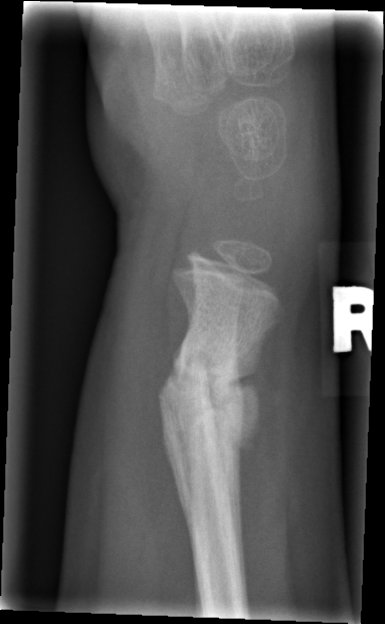

Right wrist XR; lat projection; age 4.3 y, boy —
FINDINGS — Periosteal thickening: [x1=204, y1=326, x2=272, y2=518]. Fracture — [x1=155, y1=337, x2=265, y2=465]. Osteopenia. AO code 23-M/3.1.